Right wrist radiograph · lat. 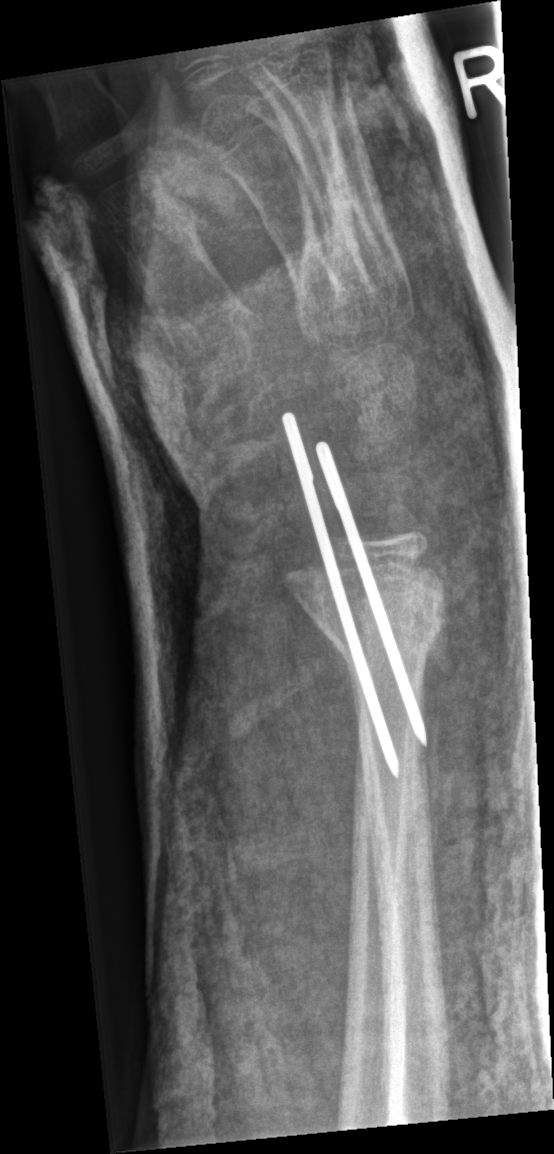

Pixel coordinates, top-left origin, xyxy. AO code 23-M/3.1. Two metallic hardware at bbox(282, 411, 399, 779), bbox(315, 441, 427, 747). Fracture present, but no bounding box because it is not clearly seen in this view.